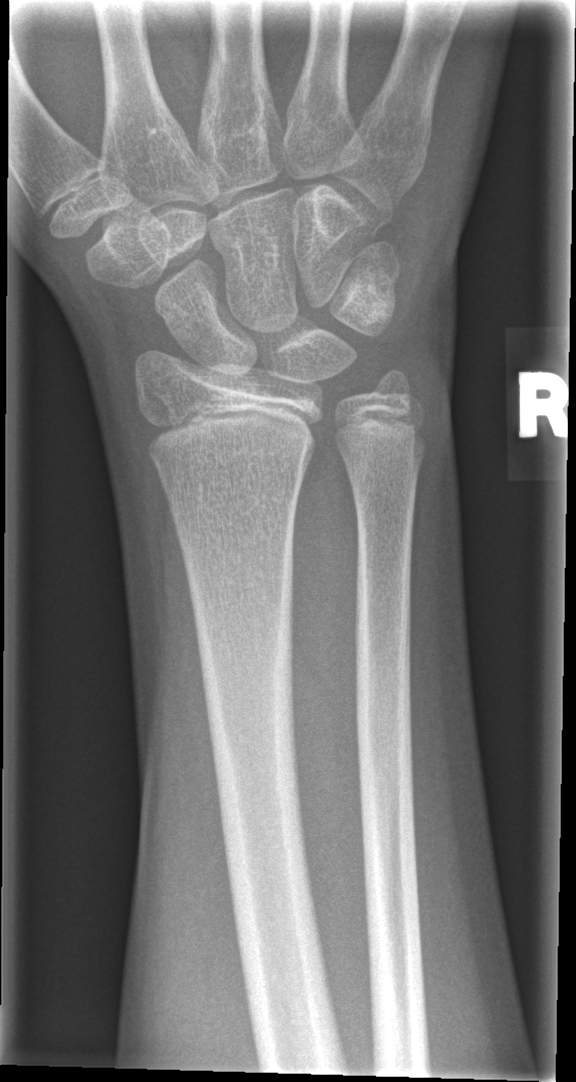
R plain radiograph of the wrist | PA/AP | age 13 y, male —
fracture = none labeled